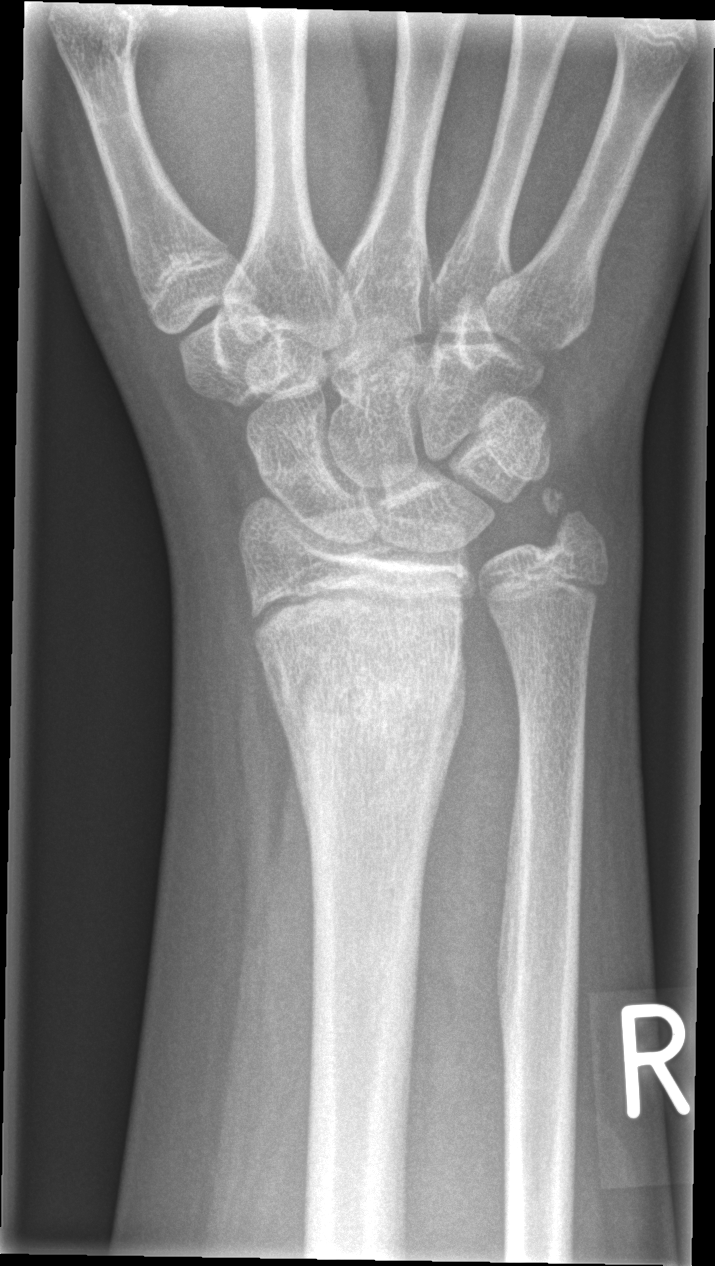

PA projection · Rt plain radiograph of the wrist · age 15.1 y, boy · detector: Siemens.
Findings: Fx identified at bbox(263, 642, 469, 786); bbox(534, 484, 617, 572).